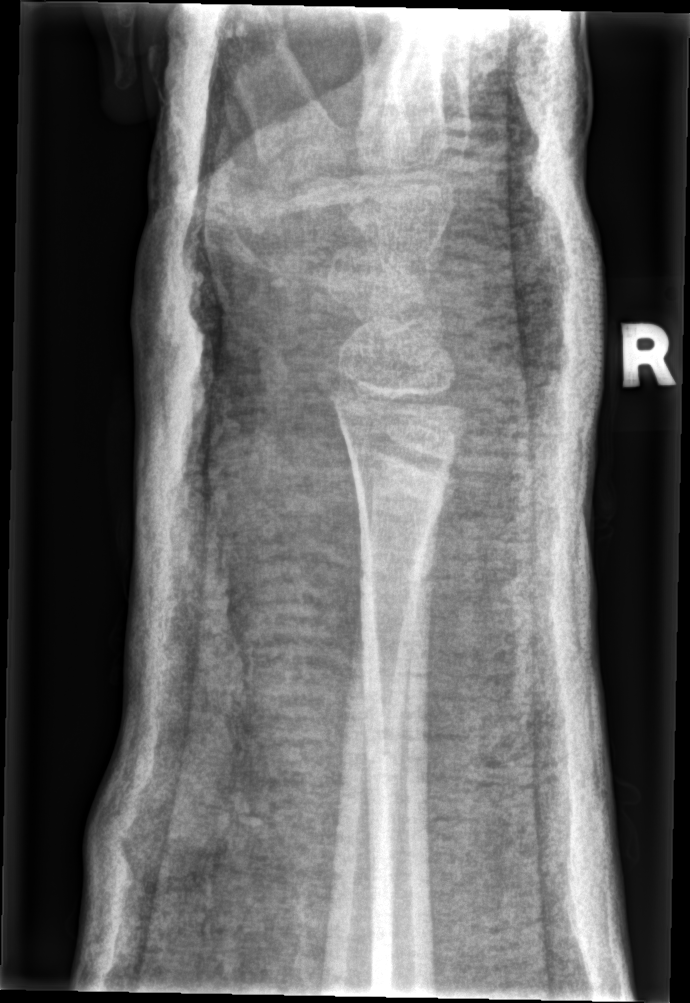
Lateral projection | R wrist radiograph | 9.7y M | detector: Siemens | image size 690x1003
• Fx: (left=353, top=547, right=439, bottom=602).